Frontal projection; R wrist radiograph; pediatric patient (girl, age 9.5); index exam; acquired on Siemens.

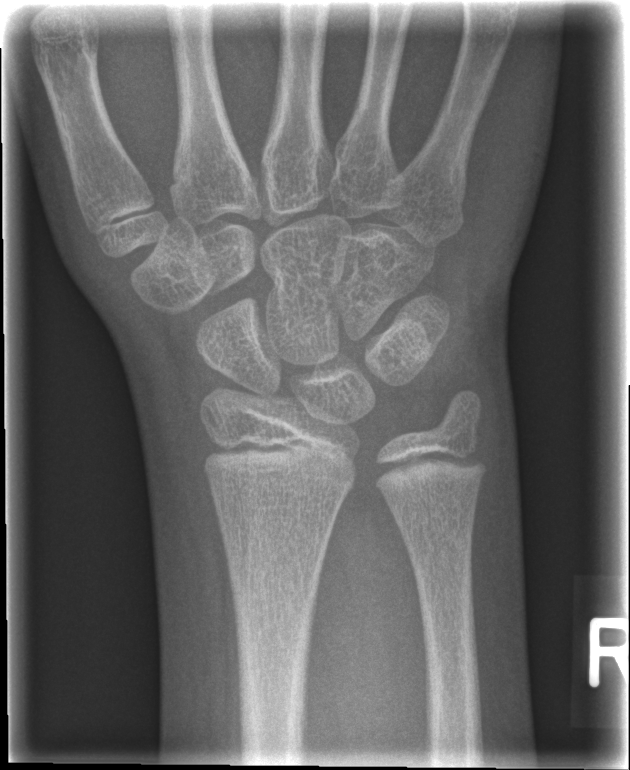 Fx: none.